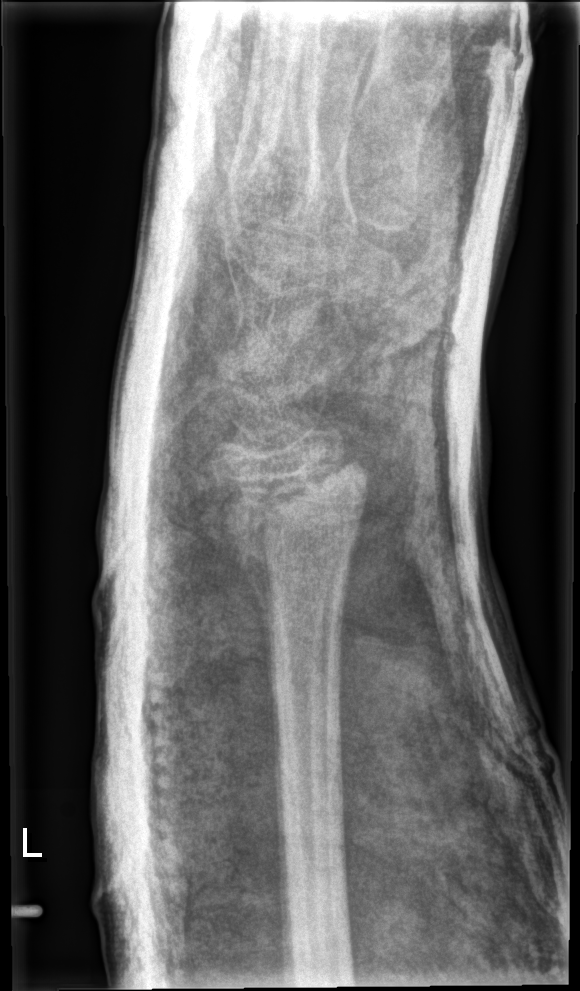
L wrist radiograph; lateral view; girl, 11.8 yo; in cast:
Fracture = [x1=216, y1=492, x2=366, y2=596]